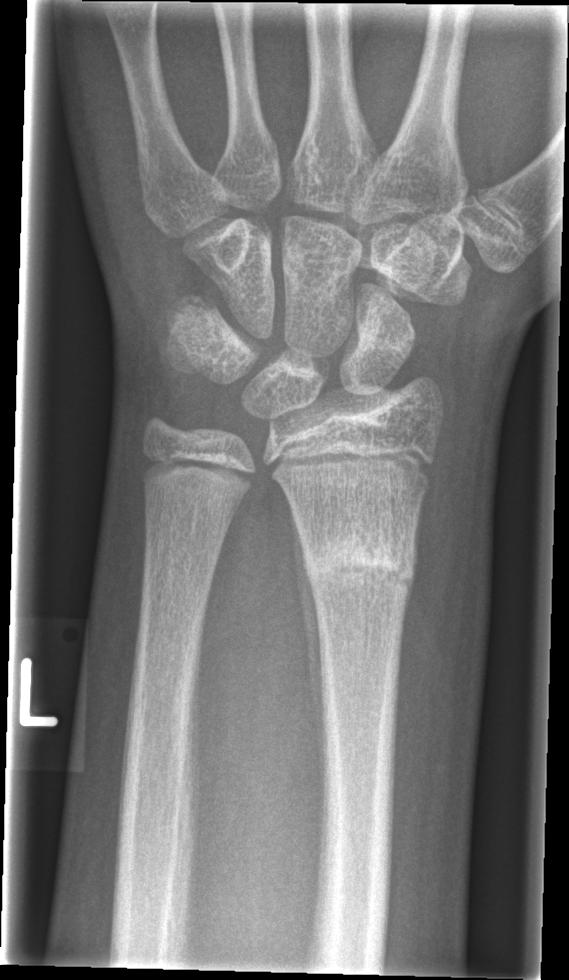 AP view | left plain radiograph of the wrist | female, 11.6 yo
AO/OTA classification: 23r-M/3.1. Osteopenic. Fx — bbox(299, 521, 420, 605). Periosteal new bone: bbox(290, 503, 325, 817); bbox(401, 494, 425, 641).